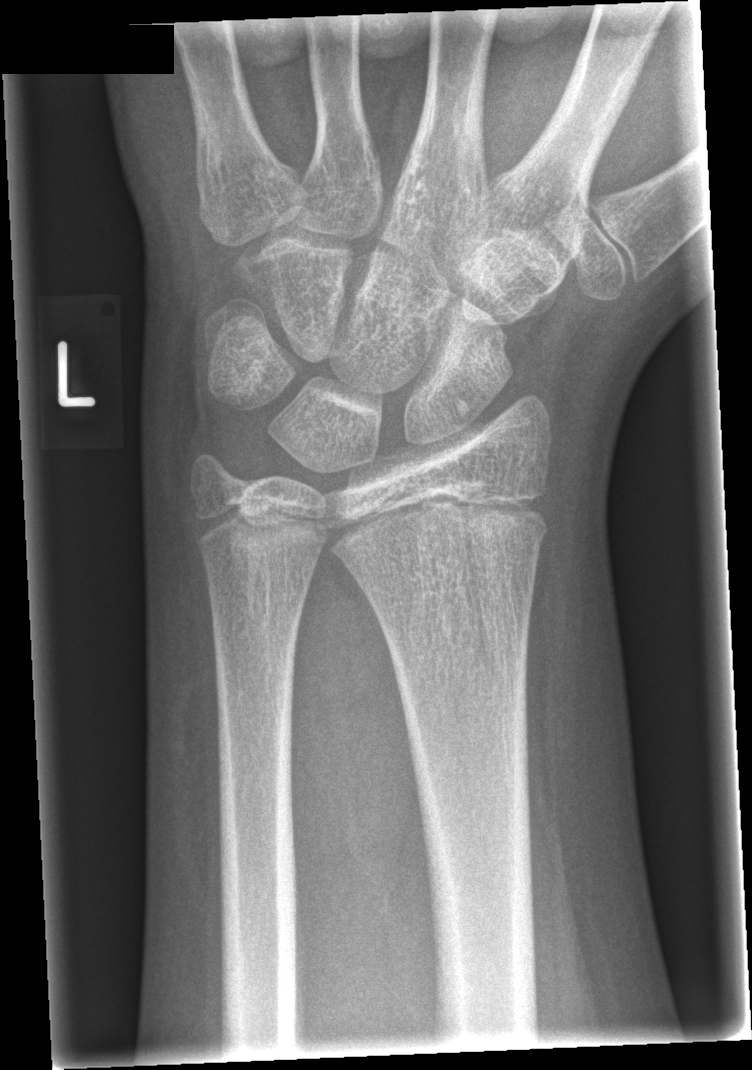 Frontal view, Lt wrist plain film, boy, 13.2 yo, follow-up study, 752 by 1070 pixels
FINDINGS: Fracture: none labeled. Osteopenic.